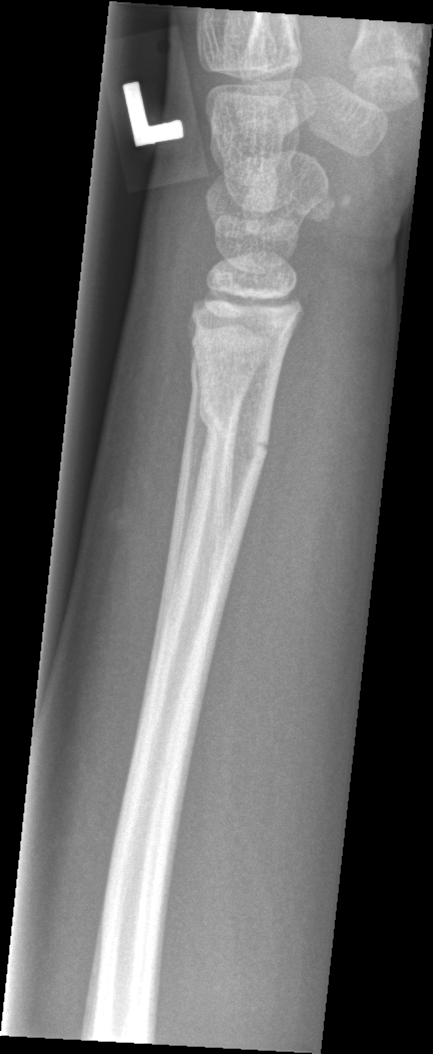 Lt wrist plain film · lateral · presentation radiograph · image width 62.4 mm · 433 by 1054 pixels.
Findings: (bounding boxes in image-pixel xyxy) One pronator quadratus fat-pad sign at <250,303>-<327,505>. Two Fx at <196,392>-<272,469> <186,354>-<246,411>.